Lateral · Lt wrist X-ray · boy, 9.2 yo · follow-up · detector: Siemens:
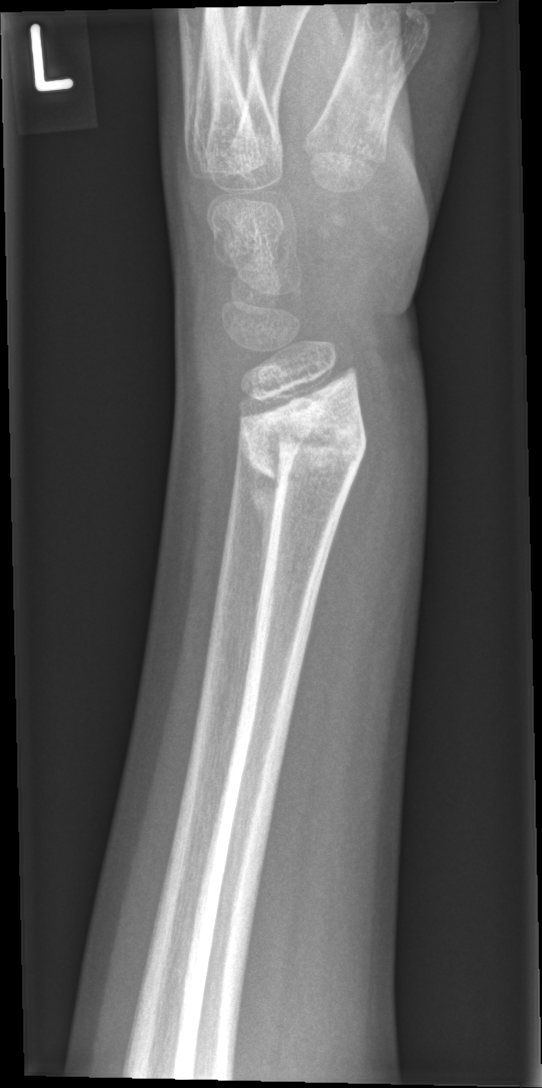
Bone fracture identified at <234,388>-<369,485>. Reduced bone mineral density. Fracture classified AO/OTA 23r-M/3.1. Periosteal reaction: <238,442>-<281,592>.